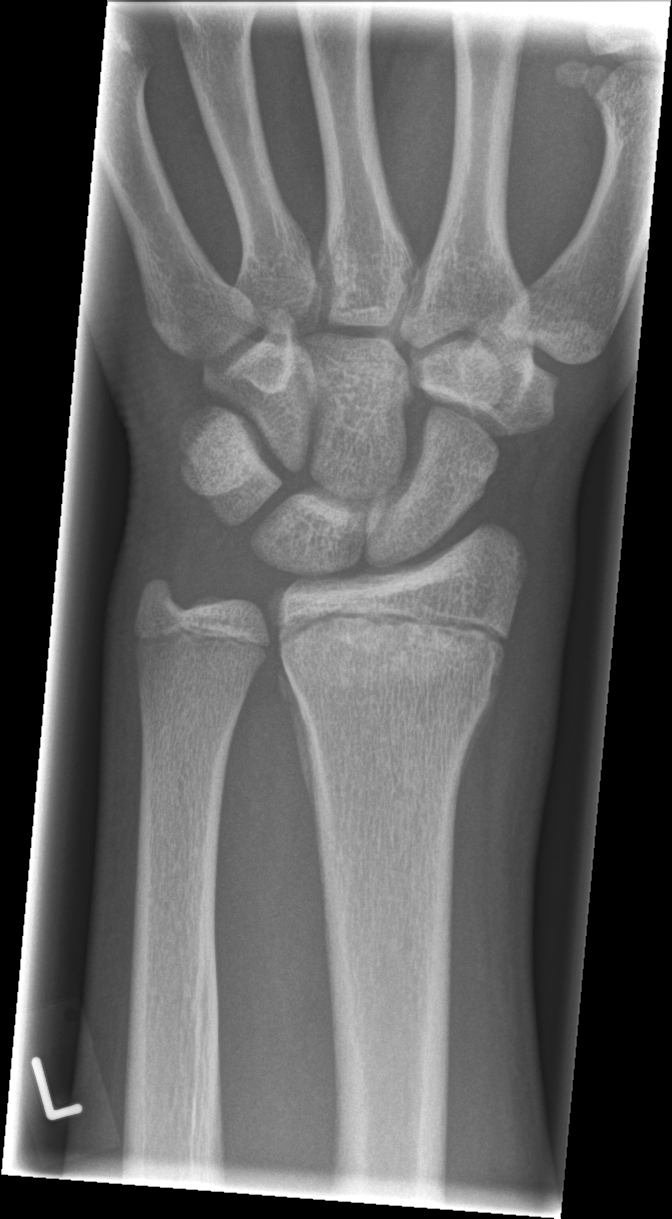

Frontal projection · left wrist pediatric wrist radiograph · acquired on Siemens.
FINDINGS — AO code 23r-E/2.1. Reduced bone mineral density. Periosteal thickening identified at <277,653>-<317,822> <455,676>-<501,802>. One bone fracture at <273,597>-<514,739>.